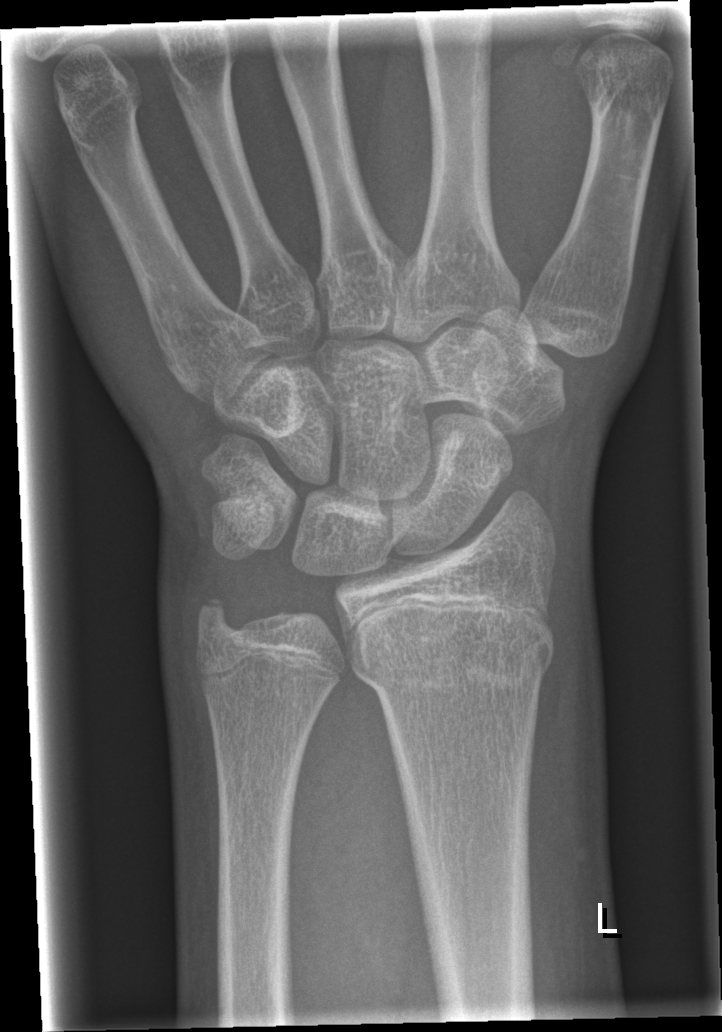

Lt wrist XR · PA · initial study · acquired on Siemens · 104.0 mm image width · 722 by 1032 pixels:
Fracture = 2 @ (left=348, top=607, right=558, bottom=700); (left=189, top=589, right=252, bottom=647)
Soft-tissue swelling = 1 @ (left=521, top=571, right=606, bottom=972)